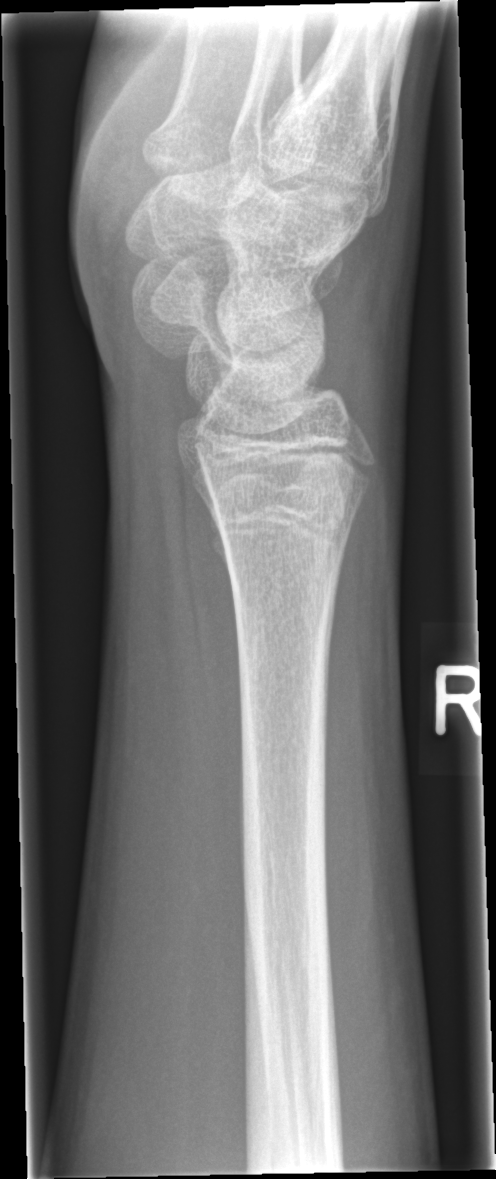

Lateral projection; right wrist XR; 496x1179.
- Fracture: none labeled.